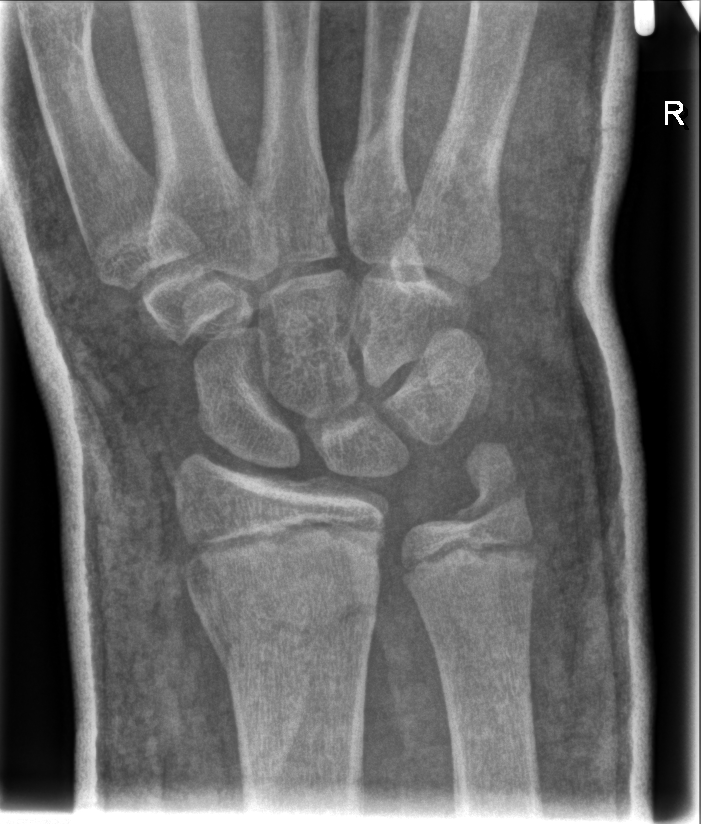
Rt wrist radiograph | PA | imaged through cast.
(bounding boxes in image-pixel xyxy)
AO code = 23r-M/3.1; 23u-E/7
Bone fracture = bbox(207, 585, 382, 675), bbox(442, 438, 536, 537)